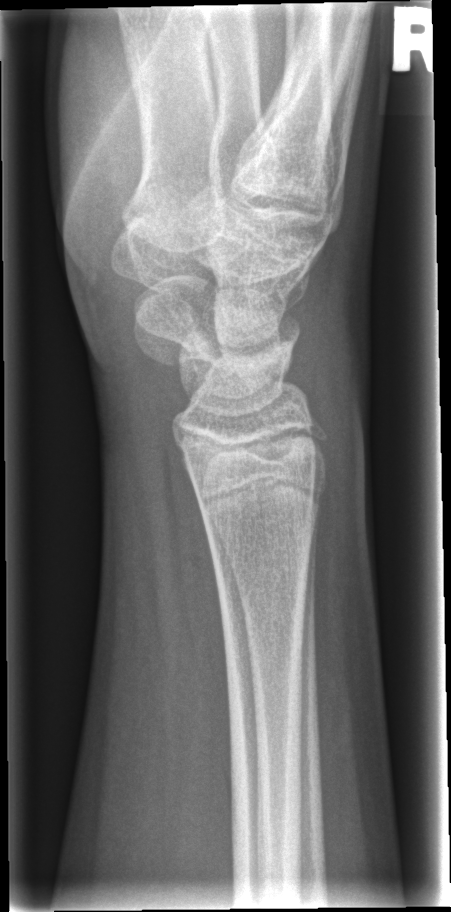
R wrist radiograph | lat | 12.8y F | 451x912.
Fracture: none labeled.